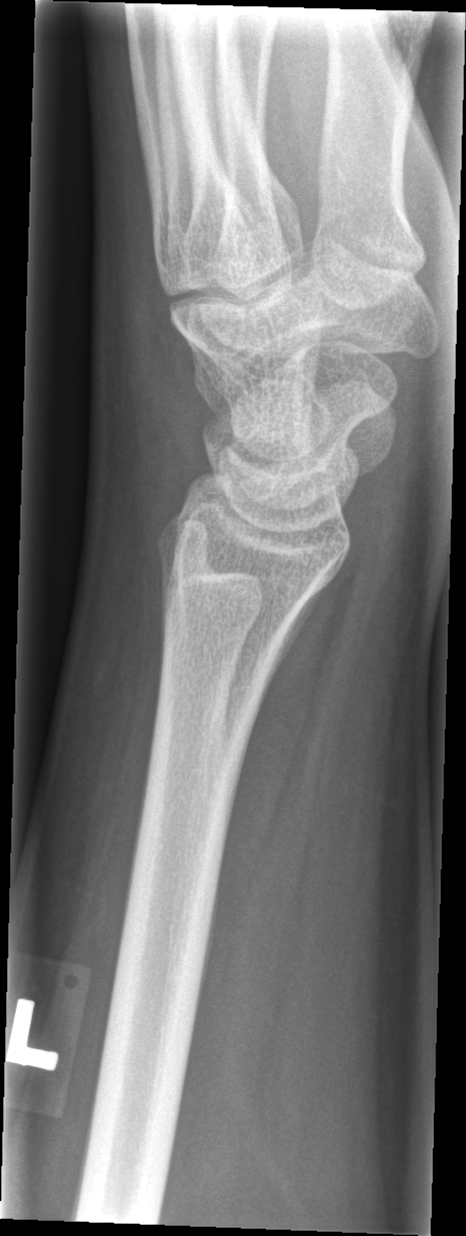 Lt wrist plain film · lat projection · pediatric patient (male, age 15.1) · 466 by 1236 pixels:
{"fracture": "none labeled"}